Lateral; right wrist XR; 10-year-old female; 467 x 1042 px —

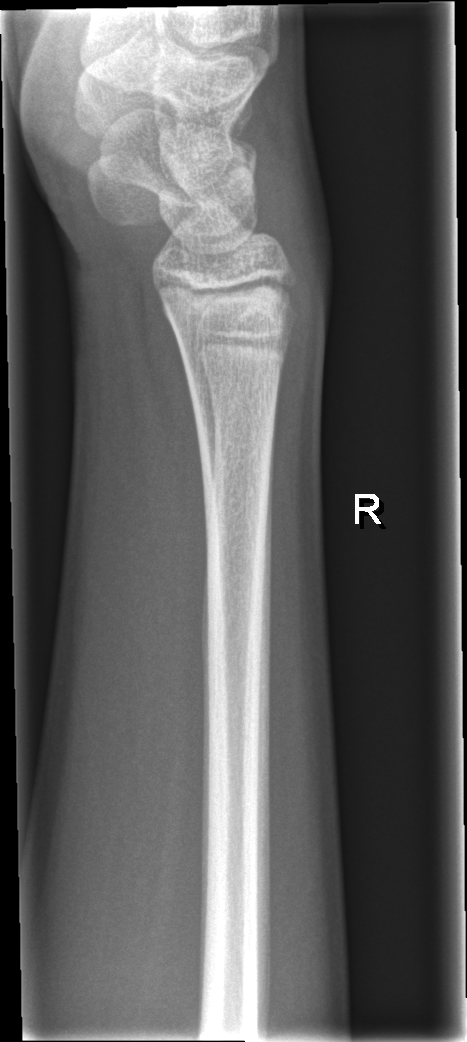
bone fracture: none labeled